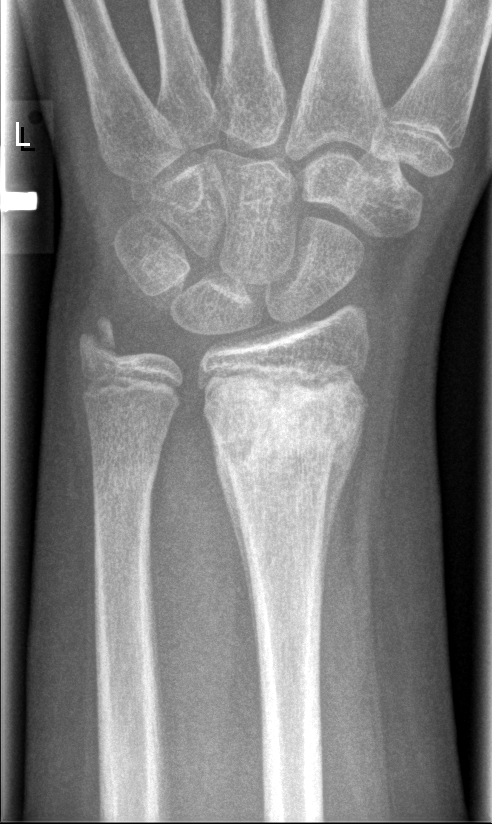

L wrist X-ray · frontal · image width 70.8 mm —
Fx — [x1=200, y1=377, x2=368, y2=474], [x1=87, y1=451, x2=160, y2=504], [x1=75, y1=313, x2=125, y2=360].
Two periosteal new bone at [x1=211, y1=421, x2=261, y2=656]; [x1=322, y1=414, x2=365, y2=610].